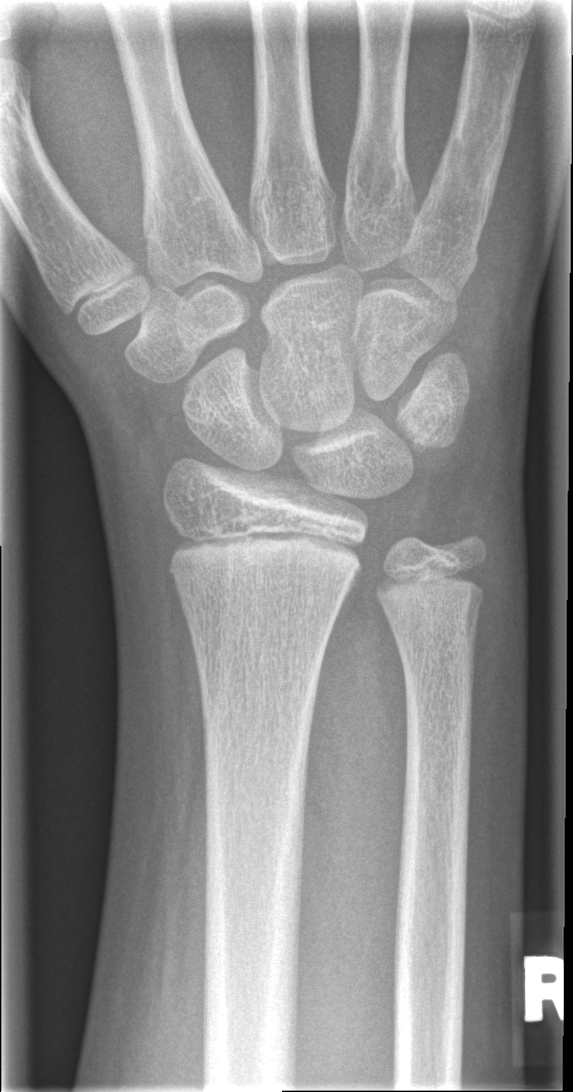 Right pediatric wrist radiograph; frontal; 12y M; presentation radiograph:
Fx = none labeled